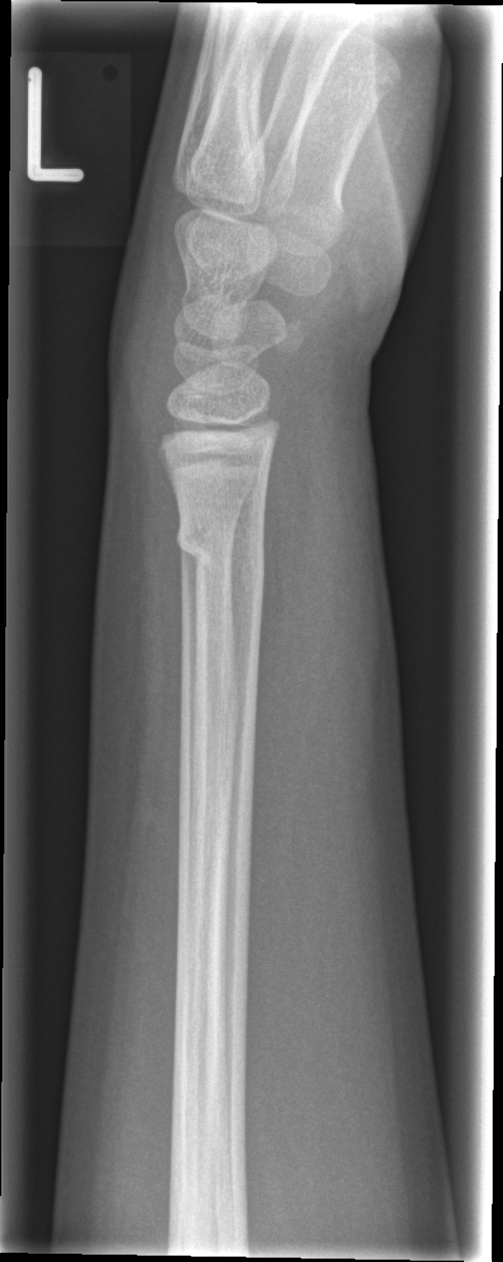
Left plain radiograph of the wrist · lateral · index exam.
One pronator quadratus fat-pad sign at (left=247, top=427, right=331, bottom=841). One fracture at (left=176, top=509, right=267, bottom=589).